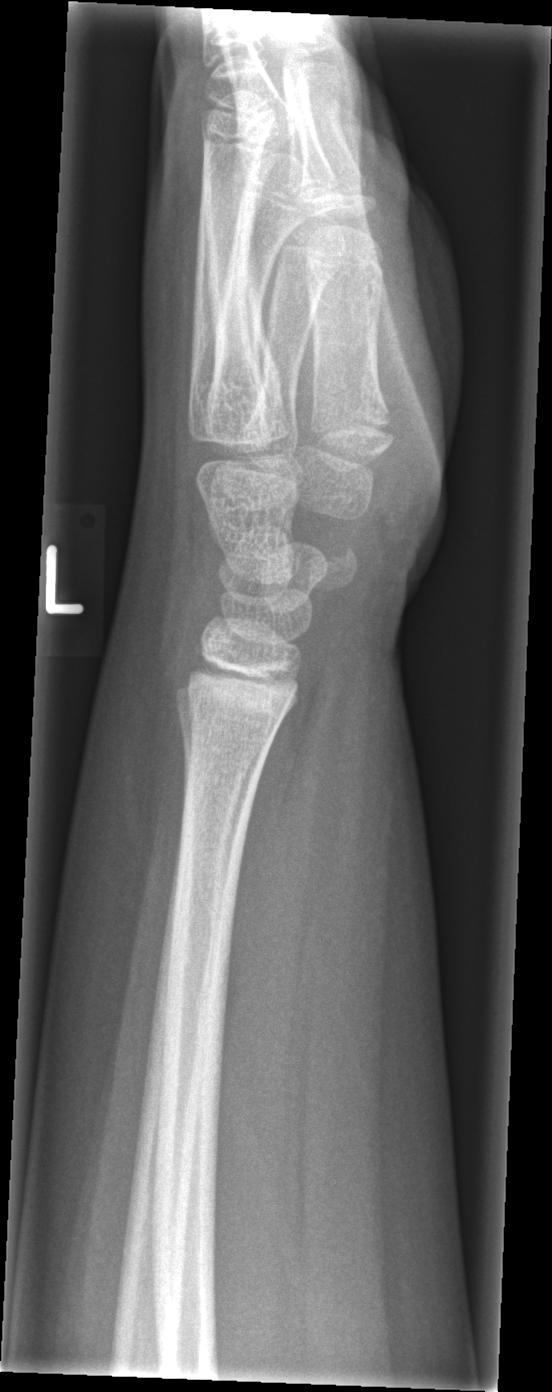 Left wrist plain radiograph of the wrist | lateral | 7.9-year-old girl:
fracture: none labeled